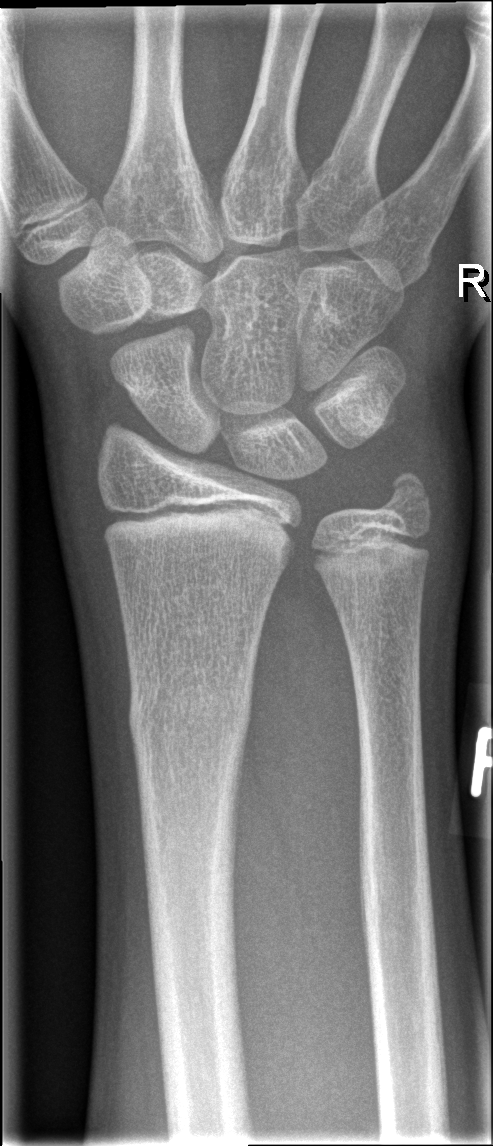 R wrist XR; PA/AP; 13.7y M:
- AO/OTA classification: 23r-M/2.1; 23u-E/7.
- Fx identified at <124,681>-<254,756>; <380,466>-<437,527>.